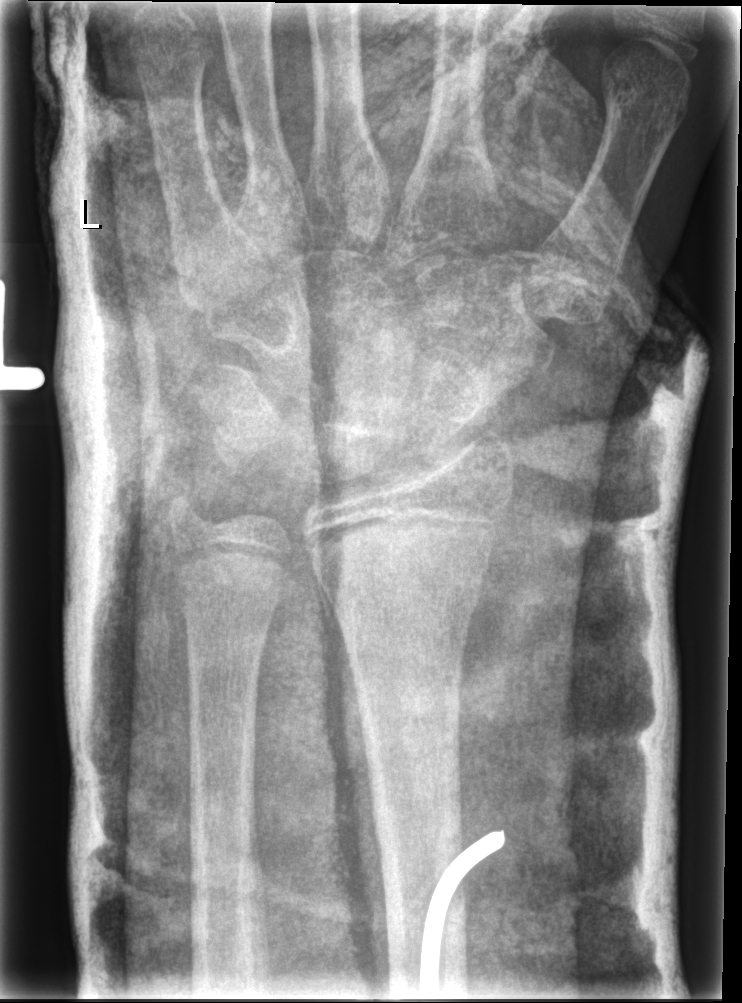

AP projection, Lt wrist XR, male, 12.8 yo, follow-up study, in cast, 742x1003
- Pixel coordinates, top-left origin, xyxy.
- AO/OTA classification: 23r-E/2.1; 23u-M/2.1.
- Metal: [418, 823, 510, 1000].
- Bone fracture: [302, 512, 500, 626].